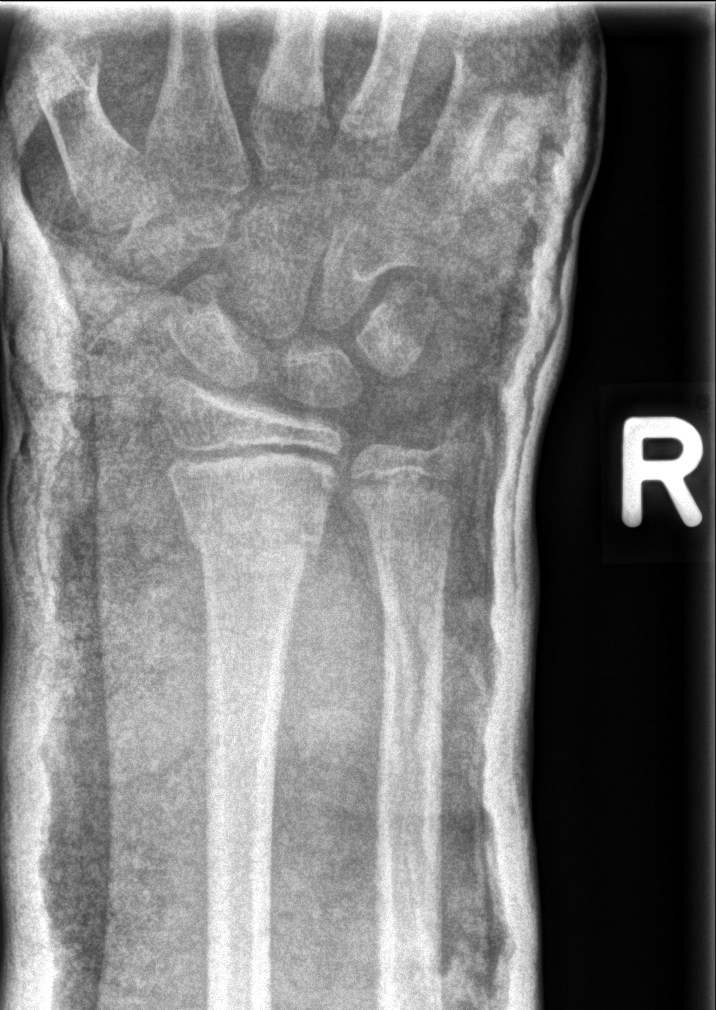 Right plain radiograph of the wrist; frontal view; boy, 11.5 yo; subsequent exam; acquired on Siemens; 716x1010
• AO/OTA classification: 23r-M/3.1; 23u-E/7.
• Fx: [x1=180, y1=508, x2=325, y2=570].